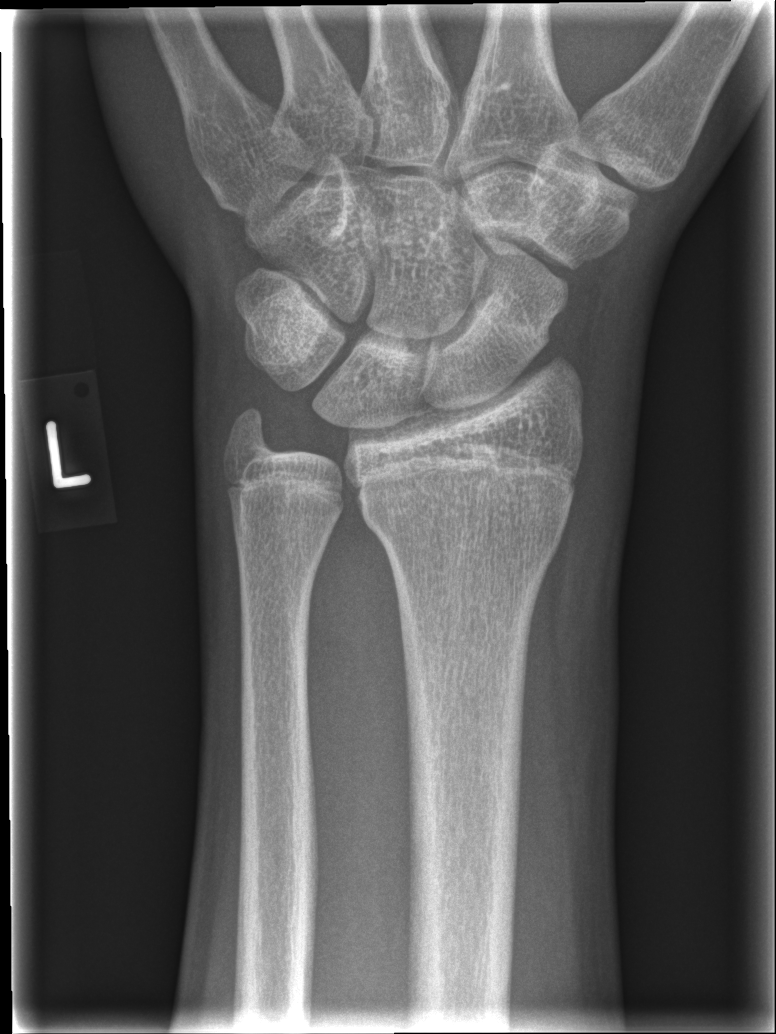 PA | L wrist plain film | pediatric patient (male, age 16.5) | 776 x 1034 px.
Bone fracture = none labeled